Right wrist pediatric wrist radiograph, posteroanterior projection, acquired on Siemens —
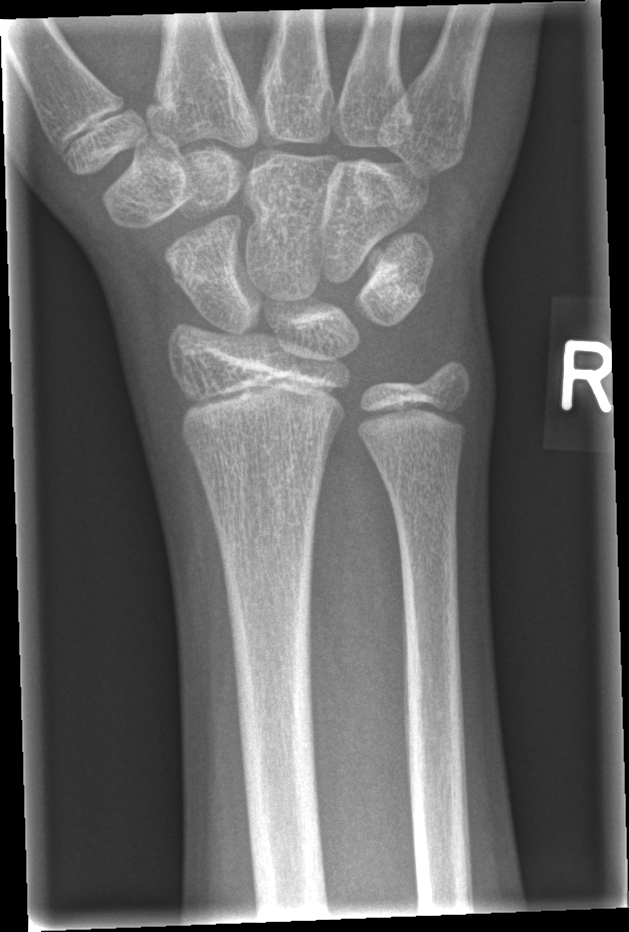

Fracture: none labeled